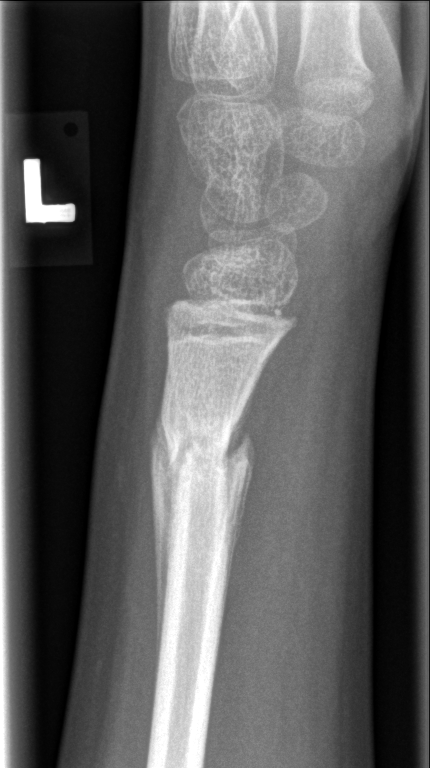

Lateral · L wrist plain film · image 61.9 mm wide
osteopenia: present
fracture: [149, 406, 254, 510]
periostealreaction: [148, 405, 177, 700]